Frontal view | right wrist radiograph | pediatric patient (boy, age 15.4) | cast present | image width 134.4 mm —

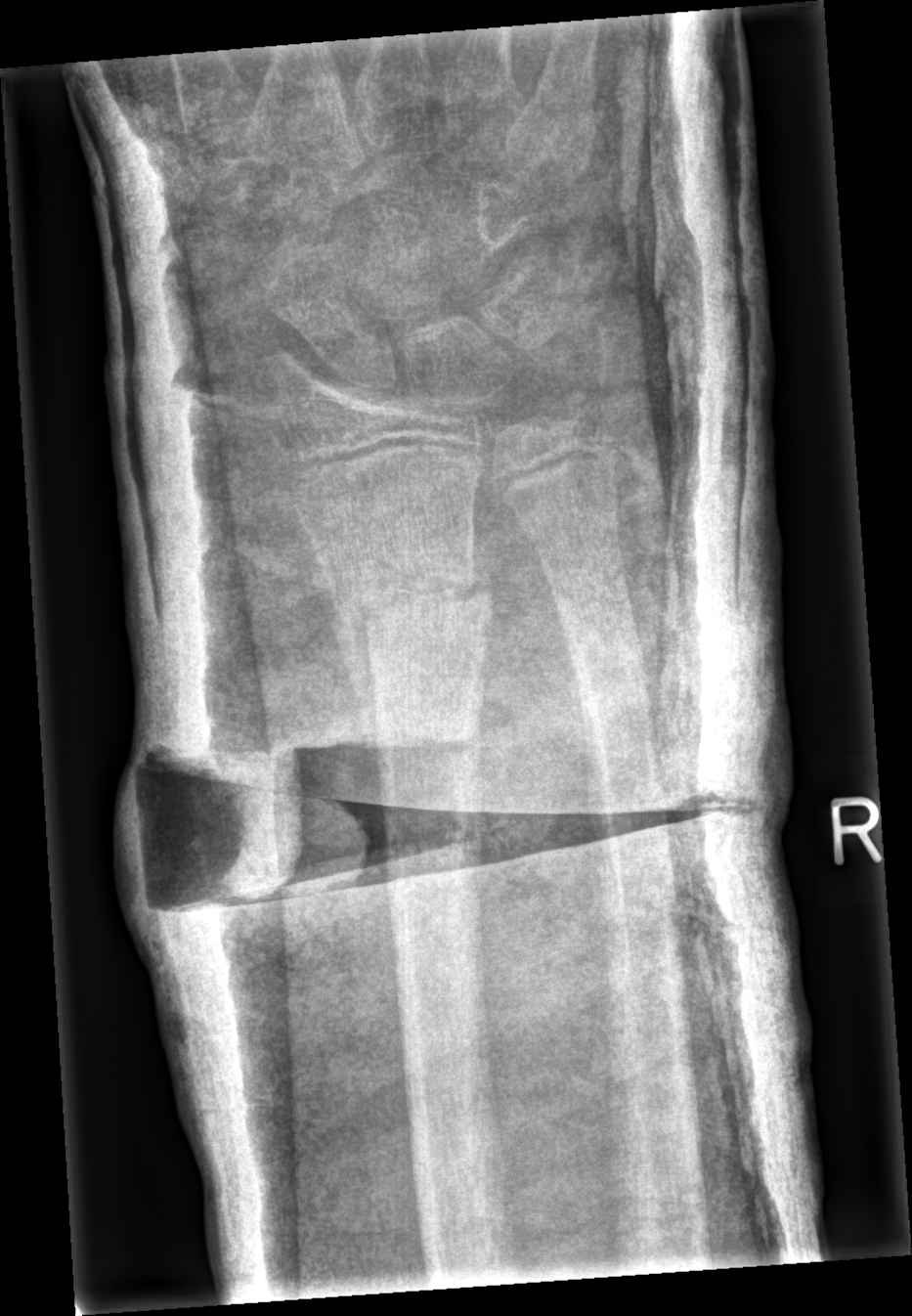 Findings: Periosteal reaction: <330,599>-<385,832>. One Fx at <319,549>-<497,639>.